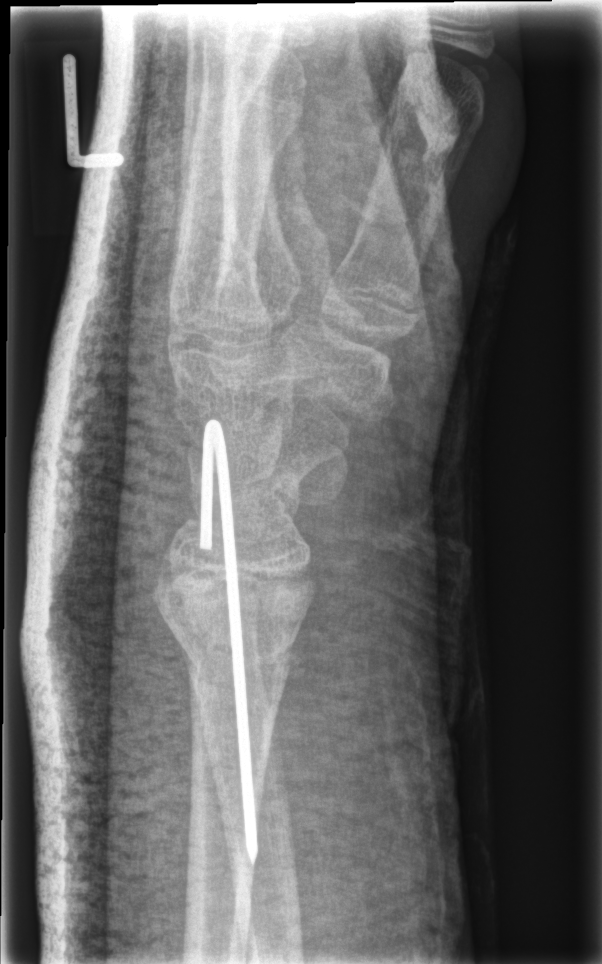 Lateral projection; L wrist plain film; cast present; 602 x 964 px:
Q: Is there any metallic hardware?
A: One metal at [199, 416, 259, 866]
Q: Locate any fractures.
A: Fx — [150, 545, 323, 695]